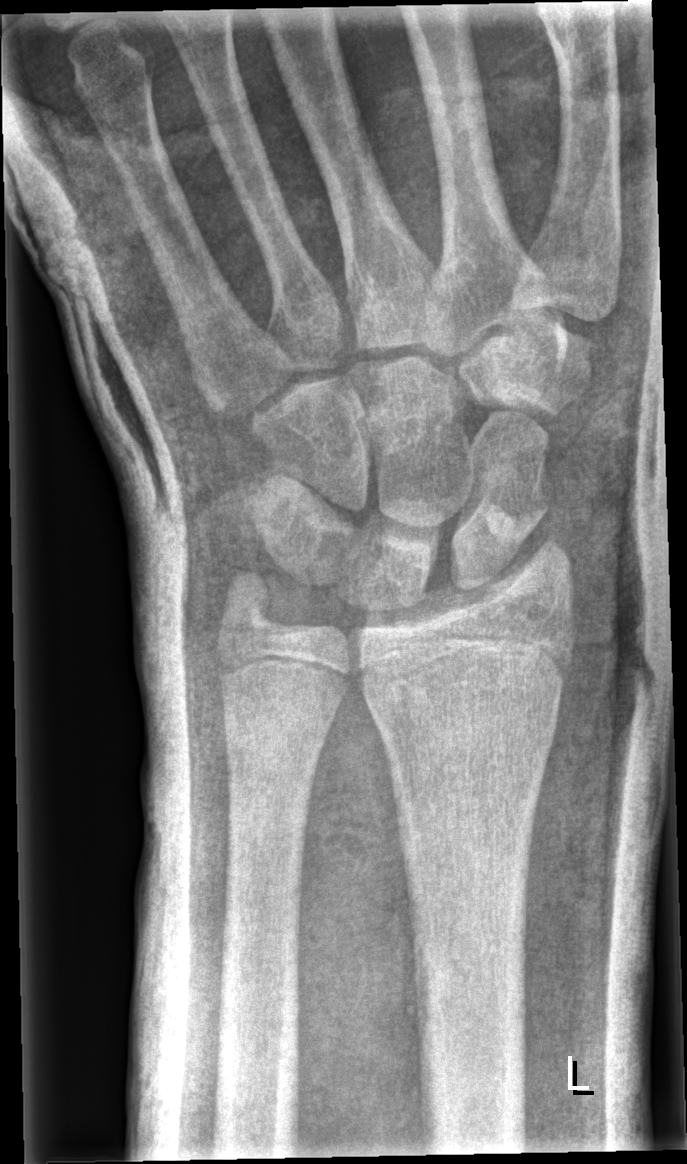
Left wrist XR | posteroanterior | cast in situ | Siemens | image 98.9 mm wide | 687 x 1164 px:
fracture = present but not clearly seen in this view
AO code = 23r-E/7